Lt wrist XR; AP view; pediatric patient (male, age 10.5); Siemens
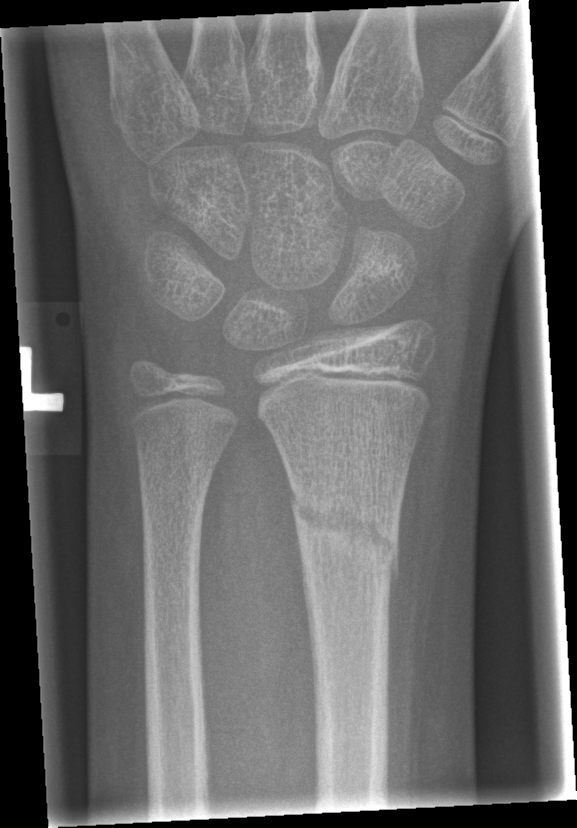 * One fracture at [286, 486, 403, 585].
* Fracture classified AO/OTA 23r-M/3.1.
* Osteopenia.